Lateral, R wrist X-ray, acquired on Siemens: 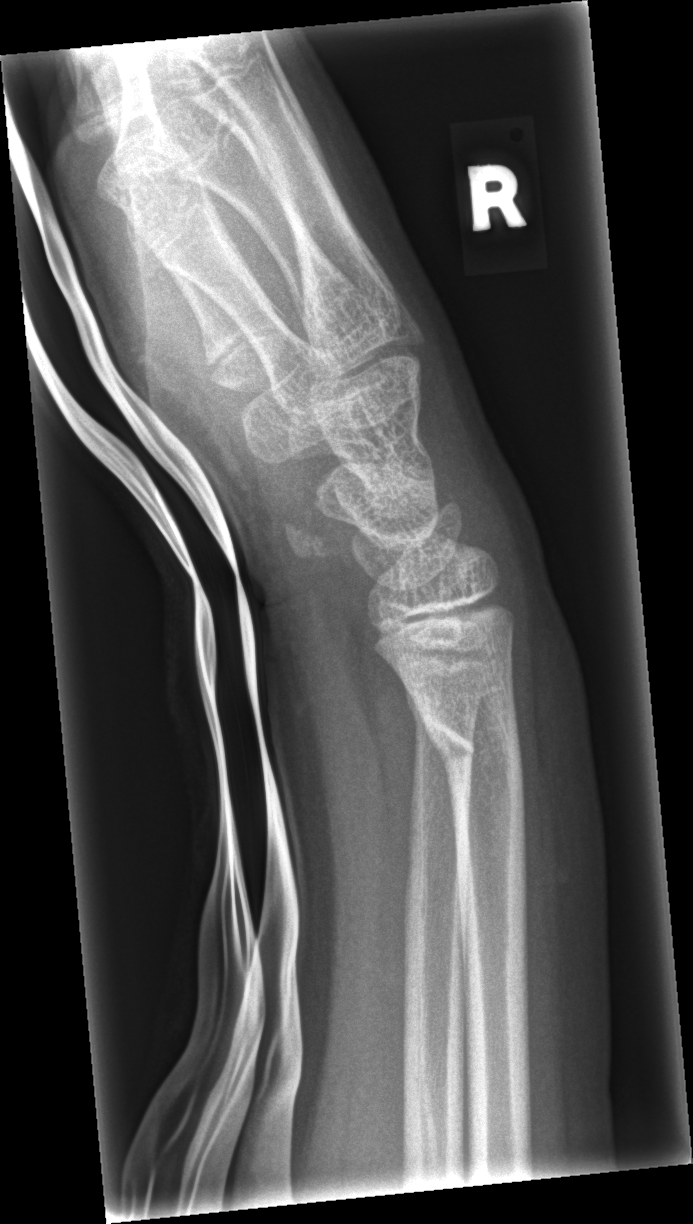 Fx: 1 @ [417, 699, 528, 797]
AO classification: 23-M/2.1